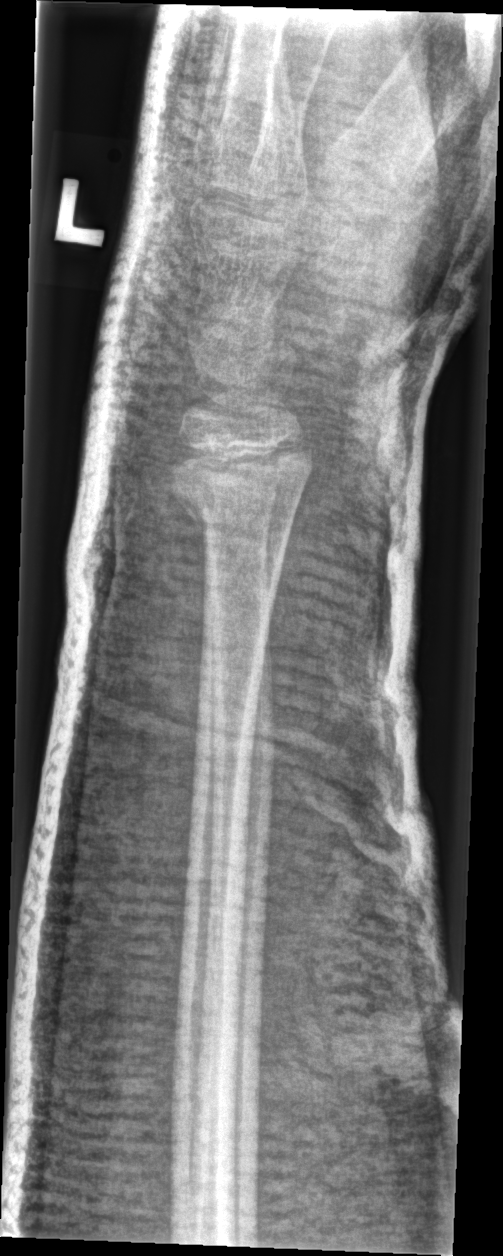
Lat · left wrist XR · male, 10.9 yo · follow-up study · cast present:
One bone fracture at (left=164, top=435, right=318, bottom=539).
Fracture classified AO/OTA 23r-E/2.1; 23u-M/2.1.